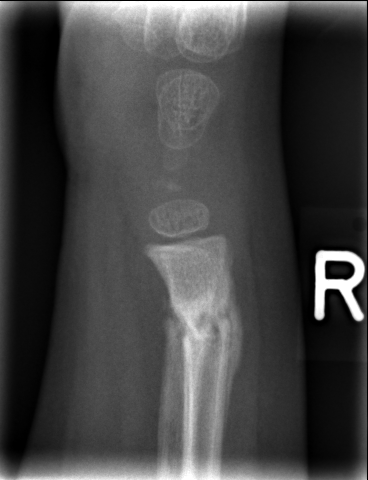
R plain radiograph of the wrist | lateral view | girl, 3 yo:
* Bounding boxes in image-pixel xyxy.
* Fracture classified AO/OTA 23-M/3.1.
* Periosteal new bone — [x1=220, y1=251, x2=246, y2=460].
* Decreased bone density (osteopenia).
* Bone fracture — [x1=161, y1=279, x2=243, y2=361].